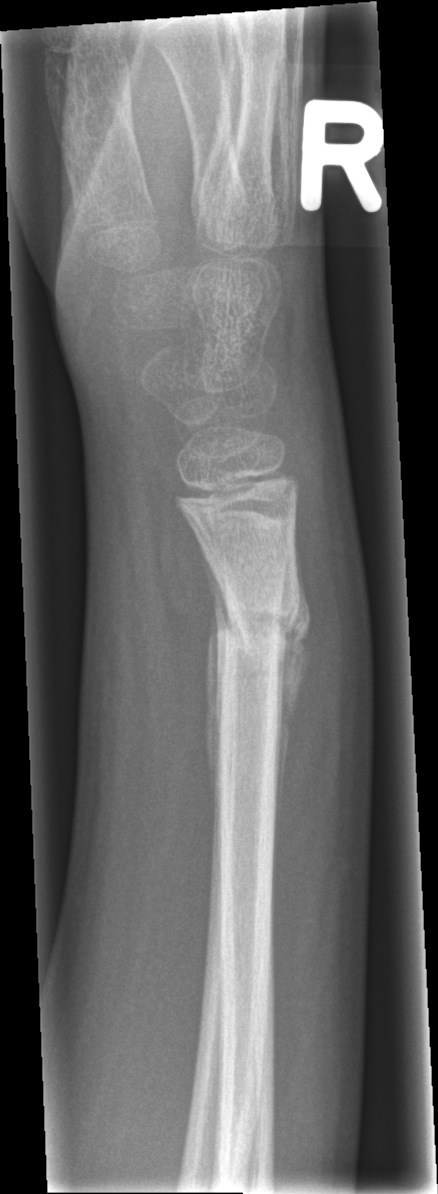 R wrist X-ray · lateral projection · boy, 7.6 yo —
(pixel coordinates, top-left origin, xyxy)
Fx: bbox(207, 575, 313, 680)
periosteal thickening: 2 @ bbox(274, 533, 312, 866) bbox(197, 535, 236, 821)
osteopenia: present